Rt pediatric wrist radiograph; lat; boy, 17.8 yo —

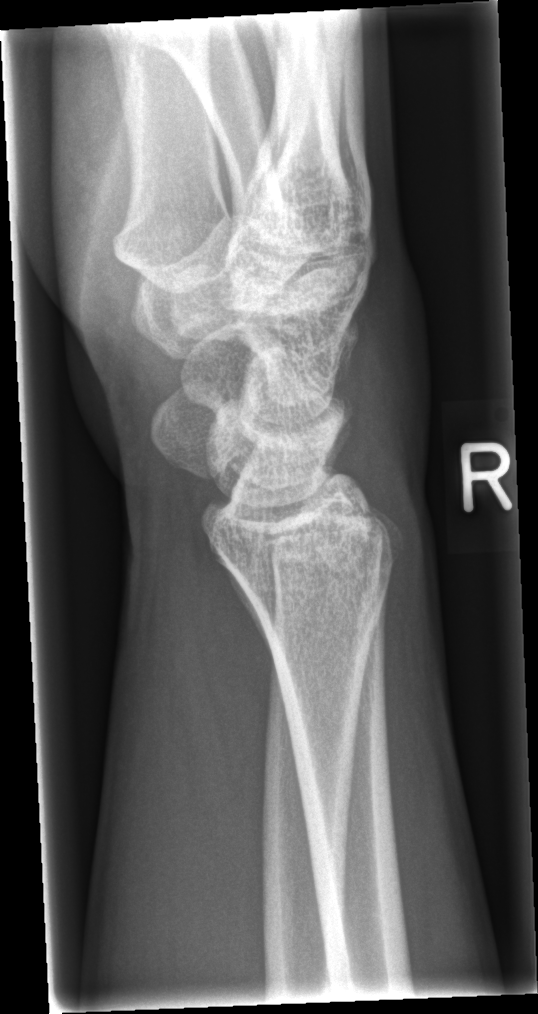 Fx = none labeled